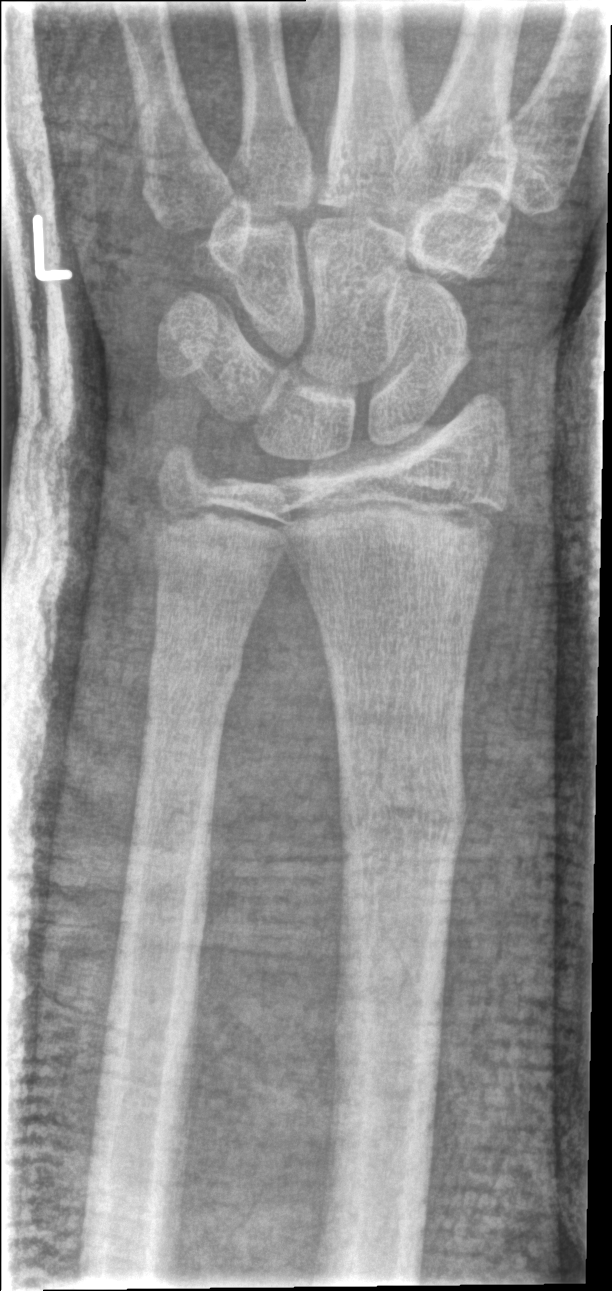 PA view · Lt wrist plain film · 612 x 1291 px.
Coordinates are [x1, y1, x2, y2] in image pixels.
Fx identified at (333, 752, 467, 869) (145, 637, 244, 702).
AO code 22r-D/4.1; 23u-M/3.1.